L wrist plain film; posteroanterior; age 13.1 y, girl; imaged through cast:

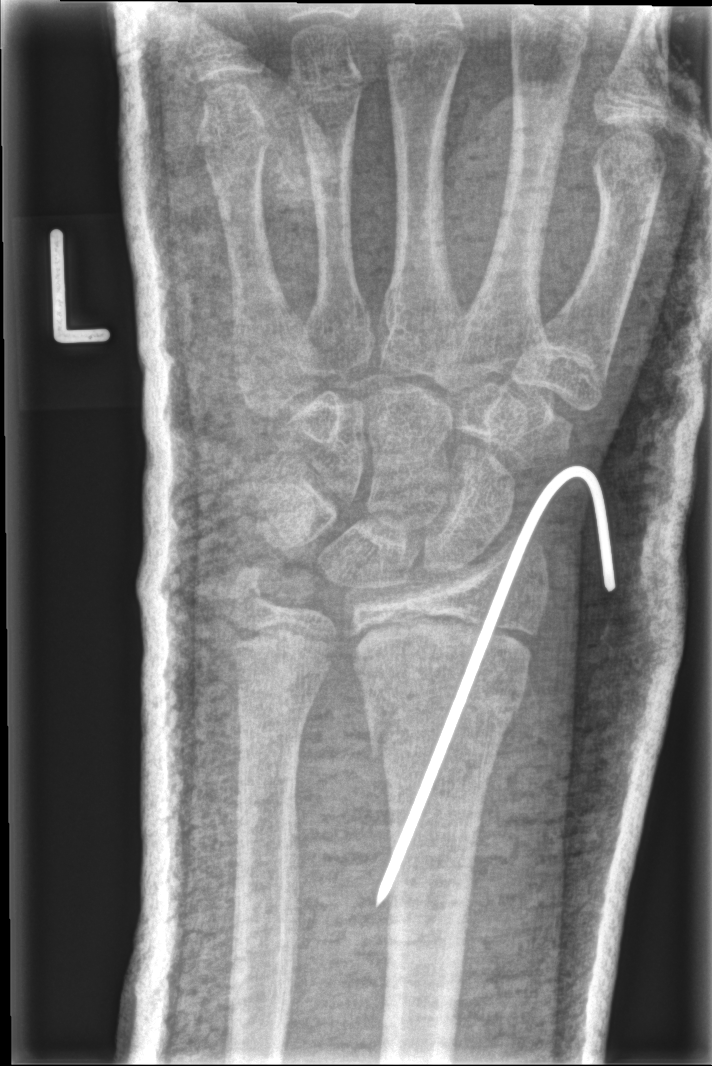

metal: bbox(372, 464, 616, 910)
fracture: 3 @ bbox(363, 657, 530, 772), bbox(230, 773, 302, 836), bbox(221, 557, 283, 621)
ao: 23r-M/3.1; 23u-M/2.1; 23u-E/7